Lateral view; left wrist plain radiograph of the wrist; 12.8-year-old male:
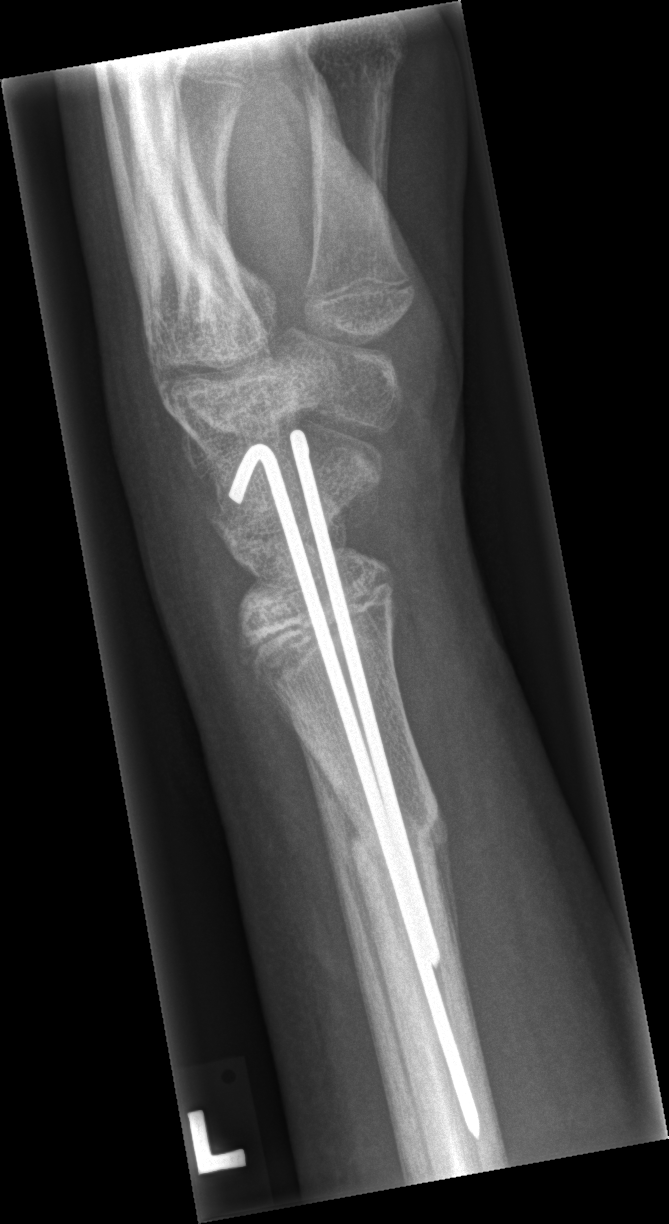

FINDINGS — (coordinates are [x1, y1, x2, y2] in image pixels) Periosteal reaction identified at bbox(428, 802, 491, 1090), bbox(303, 740, 368, 895). Osteopenic. Fx identified at bbox(342, 794, 448, 868). Metal identified at bbox(226, 426, 483, 1143).